Frontal view · right wrist X-ray — 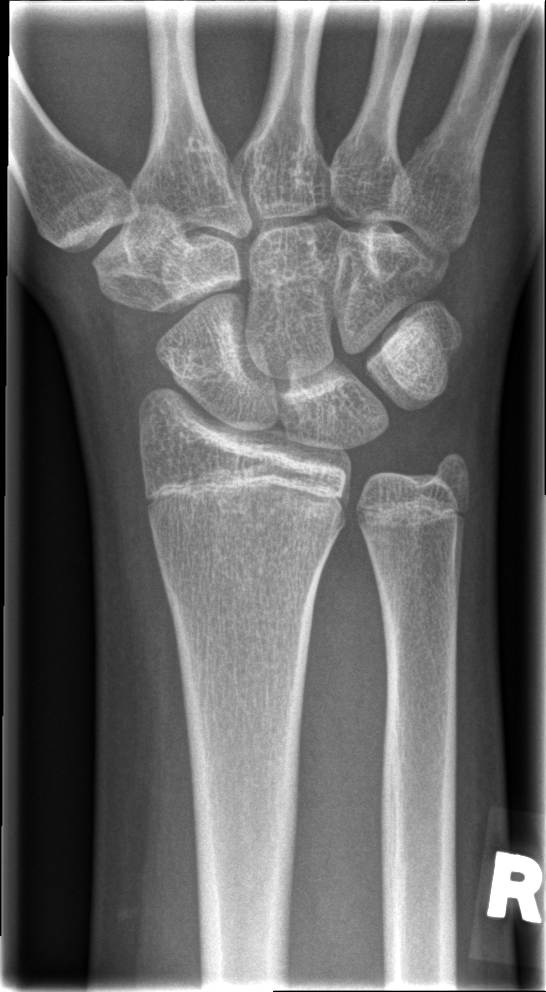 AO code = 23r-M/2.1
bone fracture = present but not clearly seen in this view